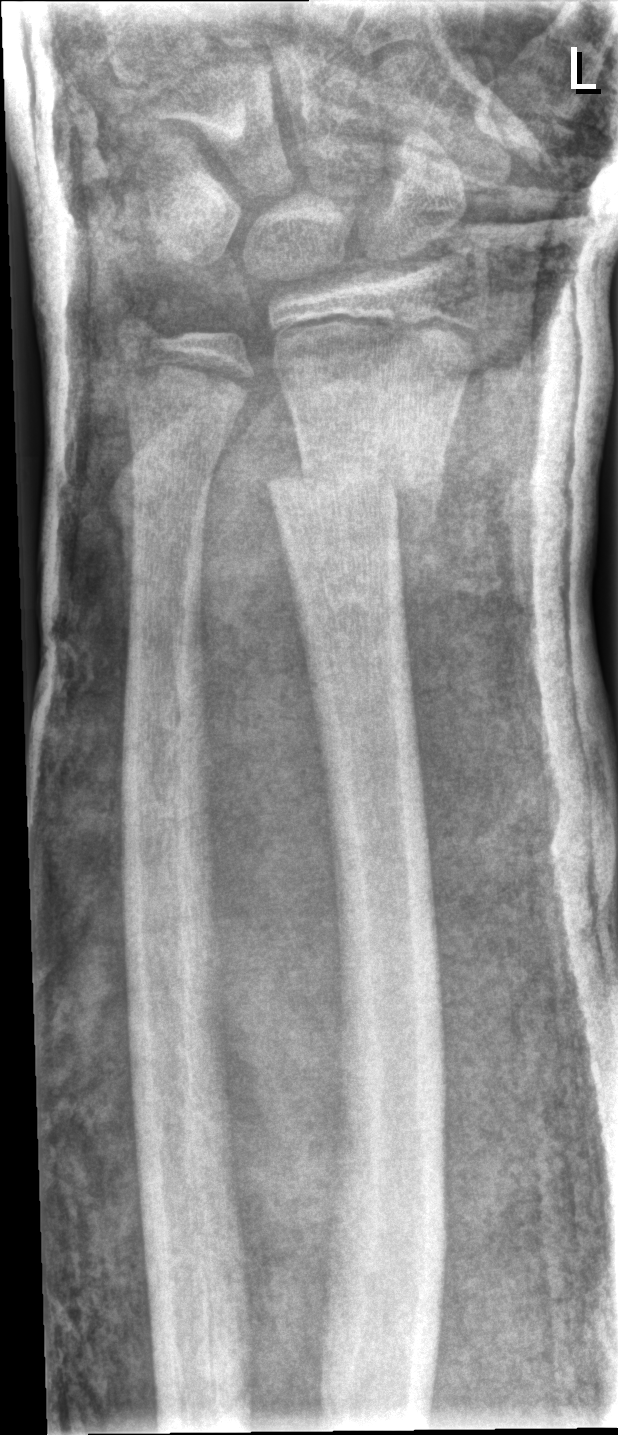 PA projection · left pediatric wrist radiograph · imaged through cast
Findings: (pixel coordinates, top-left origin, xyxy) Bone fracture identified at 267,453,448,538.